Lateral; R wrist X-ray; 3.8-year-old male —

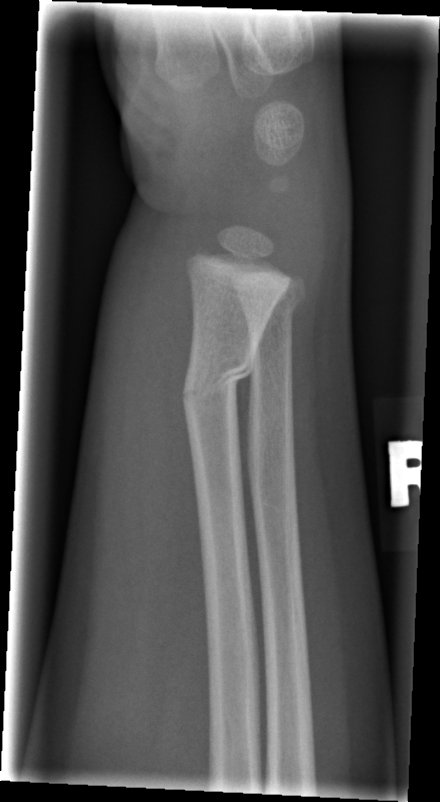

Fractures — (181, 347, 261, 408), (236, 282, 309, 328).
AO code 23-M/2.1.